Lateral projection; right wrist XR; in cast:

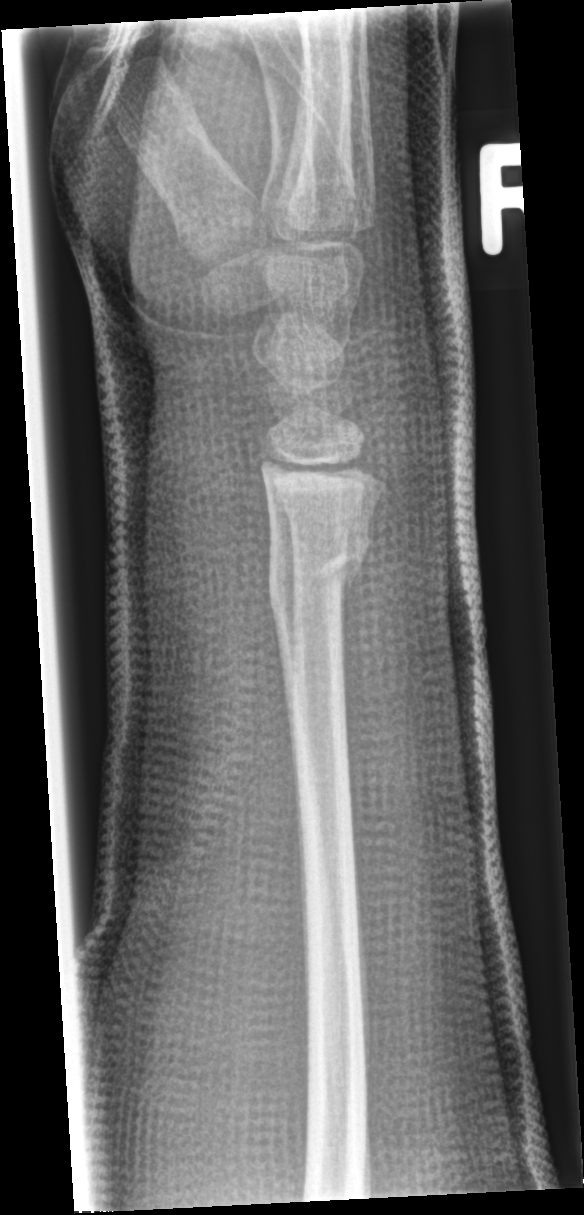

- Pixel coordinates, top-left origin, xyxy.
- AO/OTA classification: 23r-M/3.1.
- Fx — (266, 534, 373, 615).